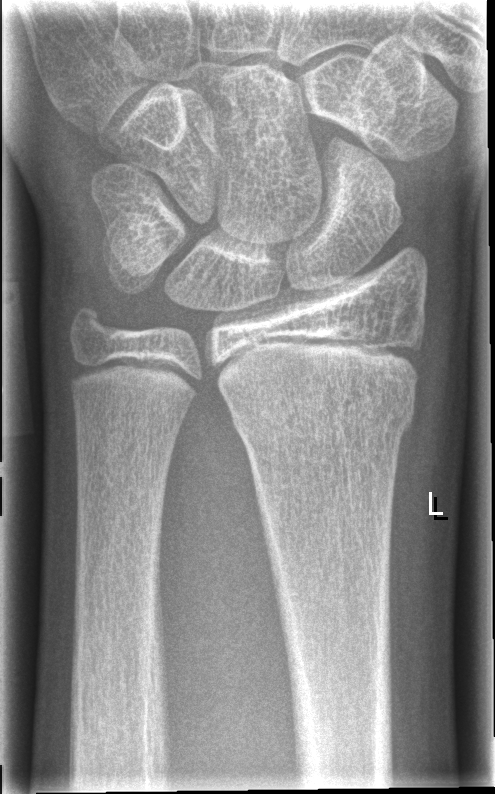

AP projection | left wrist X-ray | age 12.6 y, boy | presentation radiograph | 495x794:
Boxes as x1,y1,x2,y2 (top-left / bottom-right, pixel units). Two fractures at (227, 389, 418, 451) (65, 298, 121, 354). Fracture classified AO/OTA 23r-M/2.1; 23u-E/7.